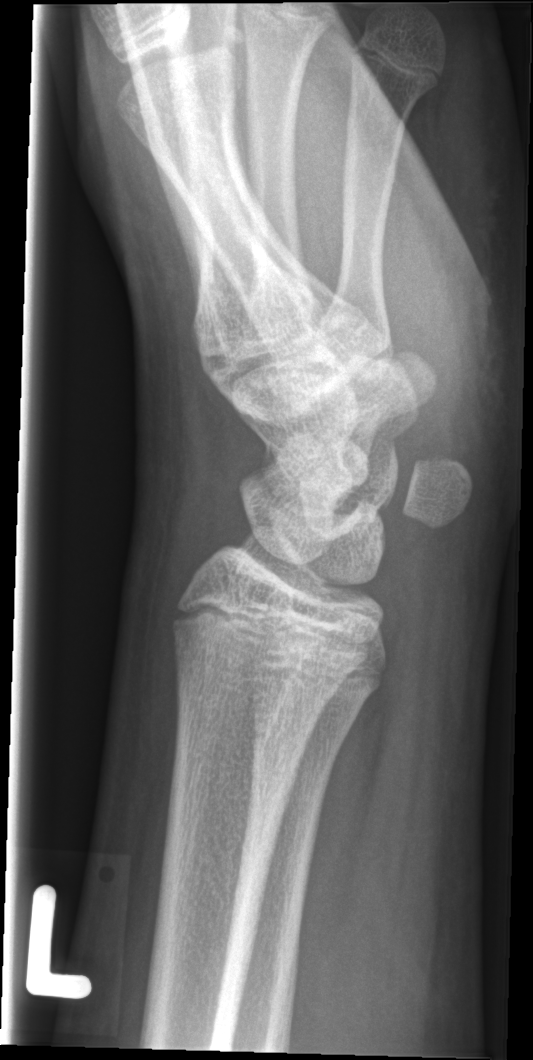
Lat projection · Lt plain radiograph of the wrist · male, 16.7 yo · presentation radiograph · image 76.8 mm wide.
FINDINGS: No Fx annotated.